R pediatric wrist radiograph | frontal | pediatric patient (boy, age 13.5) | 552x1086:
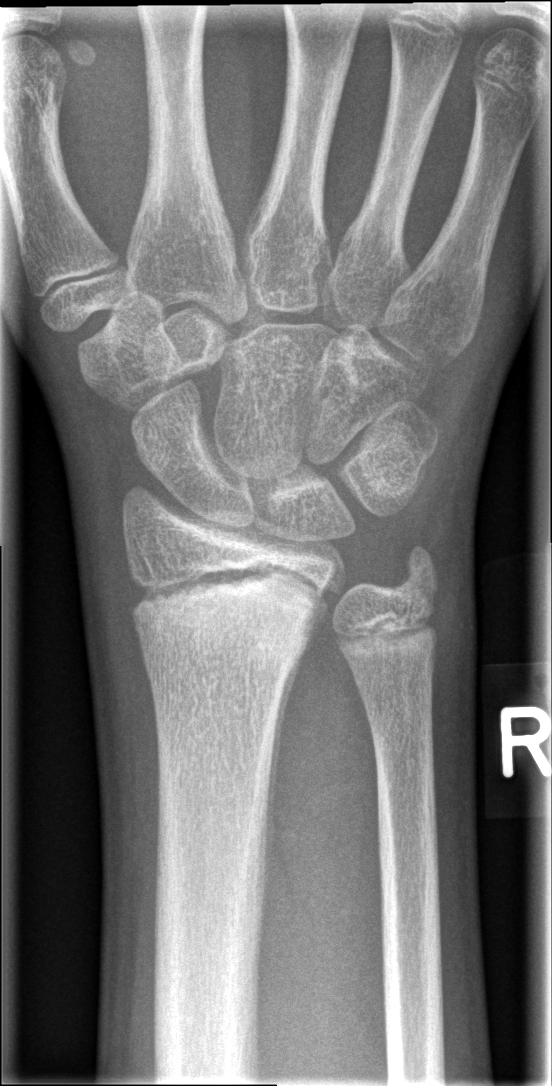

Fractures — <137,594>-<310,676> <387,539>-<445,601>.
One periosteal thickening at <270,660>-<303,848>.